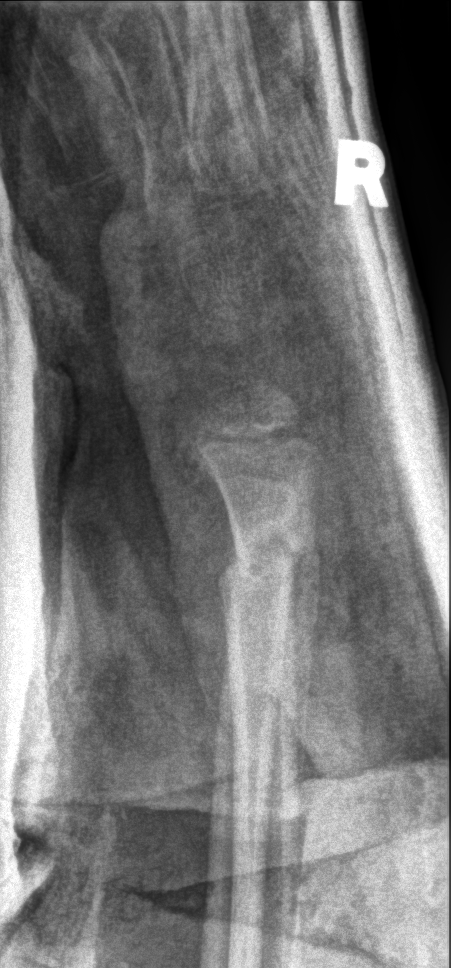

Rt plain radiograph of the wrist · lat view · in cast
FINDINGS: One bone fracture at [x1=215, y1=513, x2=316, y2=599].